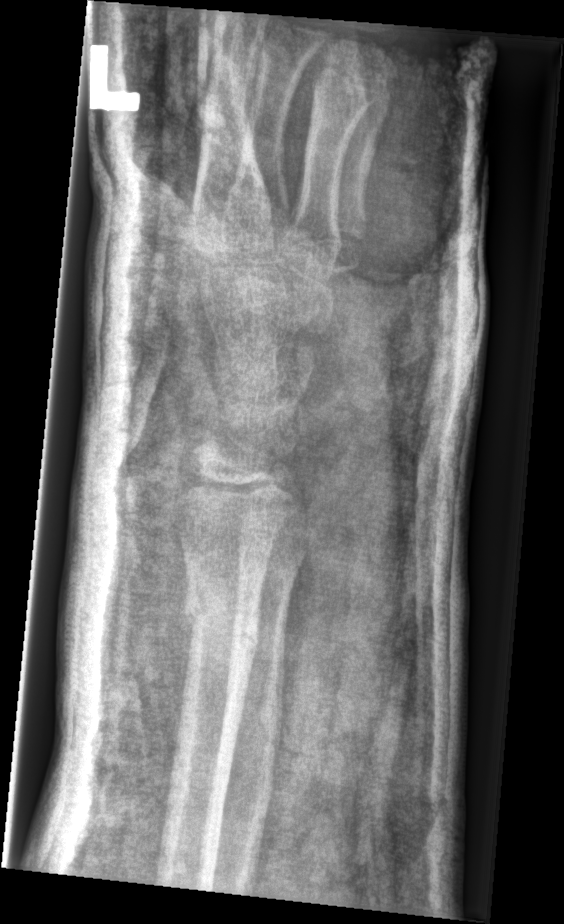

Lateral; left wrist pediatric wrist radiograph
(boxes as x1,y1,x2,y2 (top-left / bottom-right, pixel units))
Bone fracture: 1 @ [x1=175, y1=573, x2=261, y2=671]
AO code: 23-M/3.1